Lt wrist X-ray, AP.
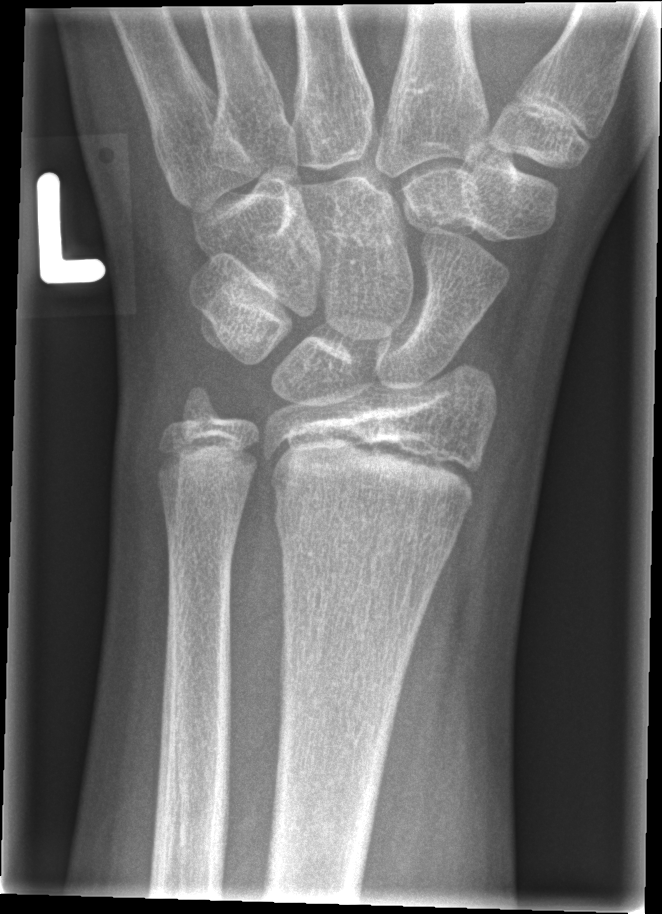 FINDINGS — (bounding boxes in image-pixel xyxy) Fracture — [271, 495, 460, 575].